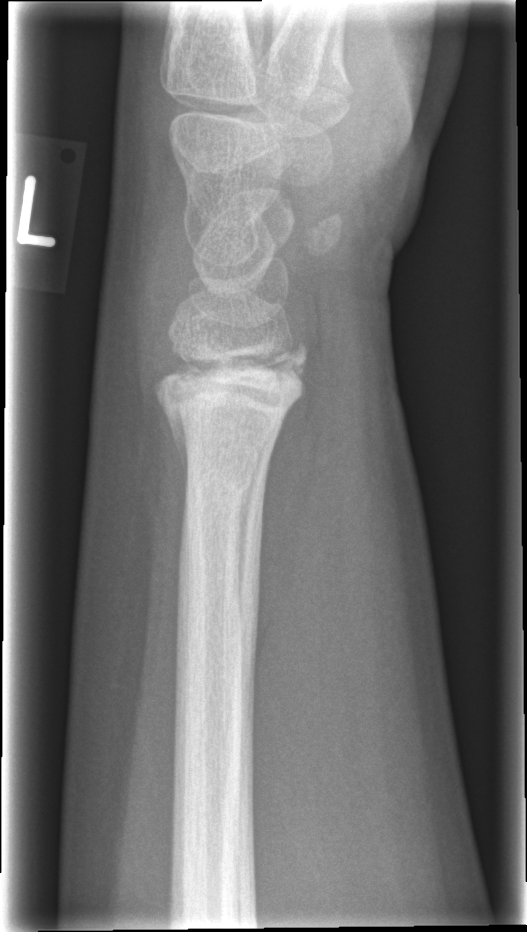
Left wrist plain film, lateral, follow-up study, 75.9 mm image width:
(boxes as x1,y1,x2,y2 (top-left / bottom-right, pixel units))
Fx = 2 @ 147,336,314,456
  175,463,262,519
Periosteal new bone = 156,385,190,507
AO/OTA = 23r-E/2.1; 23u-M/2.1